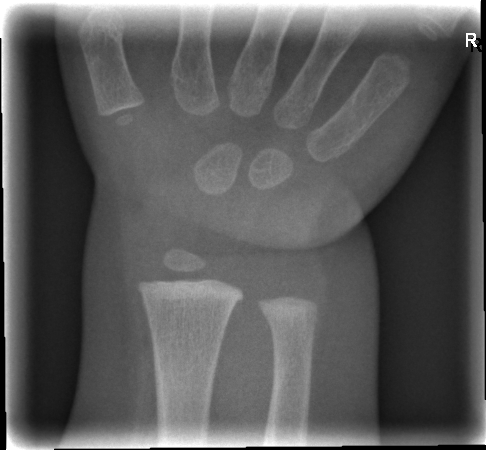 Rt pediatric wrist radiograph | PA/AP view | 486 by 450 pixels
No fracture labeled.